Rt pediatric wrist radiograph; lat — 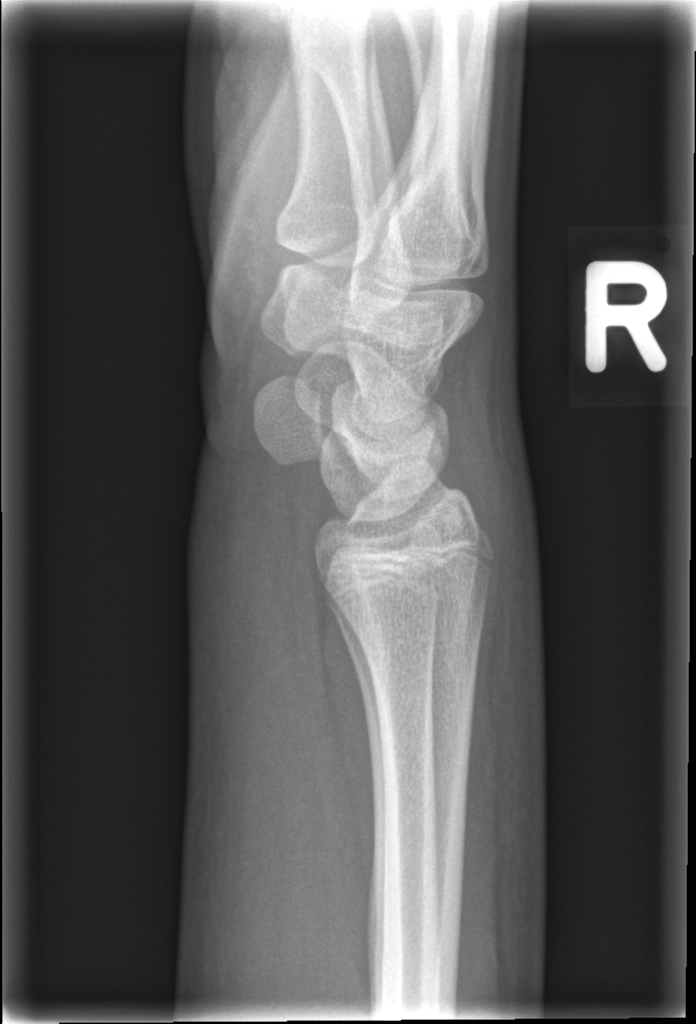
FINDINGS — No fracture bounding box.